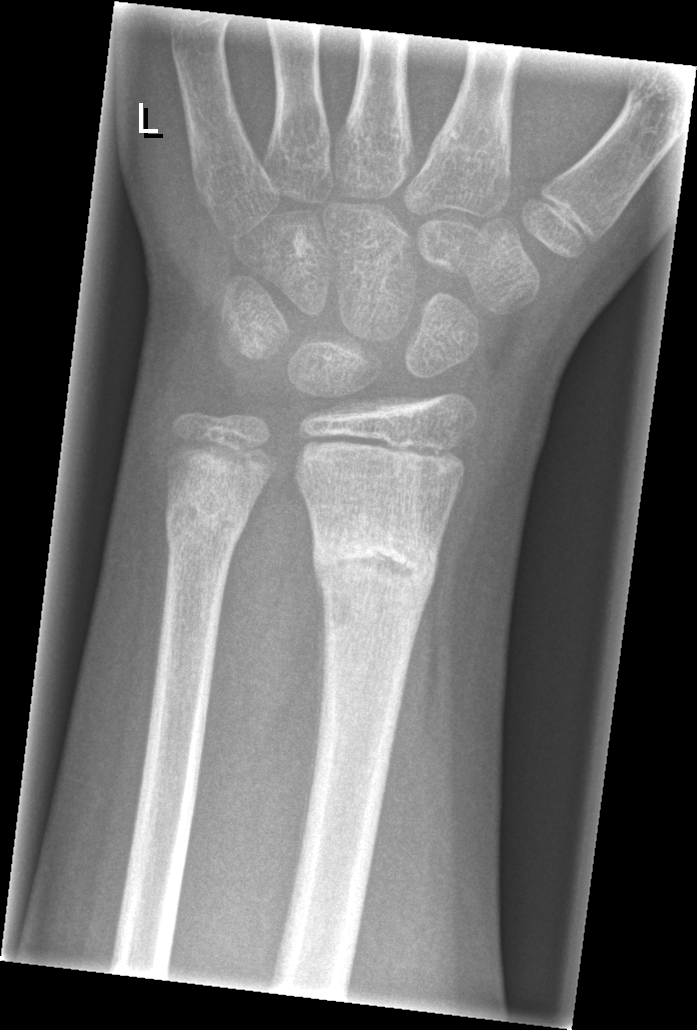 Left wrist plain radiograph of the wrist · posteroanterior · subsequent exam —
FINDINGS — (bounding boxes in image-pixel xyxy) Fracture identified at <309,515>-<445,599>, <160,493>-<253,550>. AO/OTA classification: 23-M/2.1. Decreased bone density (osteopenia).